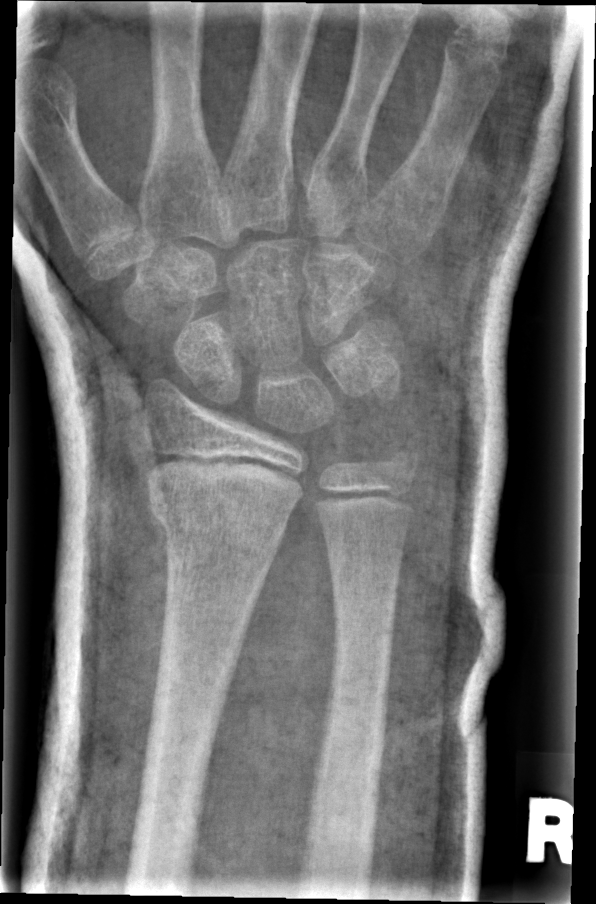

R pediatric wrist radiograph; AP projection; girl, 9.9 yo.
{
  "fracture": "[148, 483, 284, 574] [374, 434, 424, 488]",
  "ao": "23r-M/3.1; 23u-E/7"
}